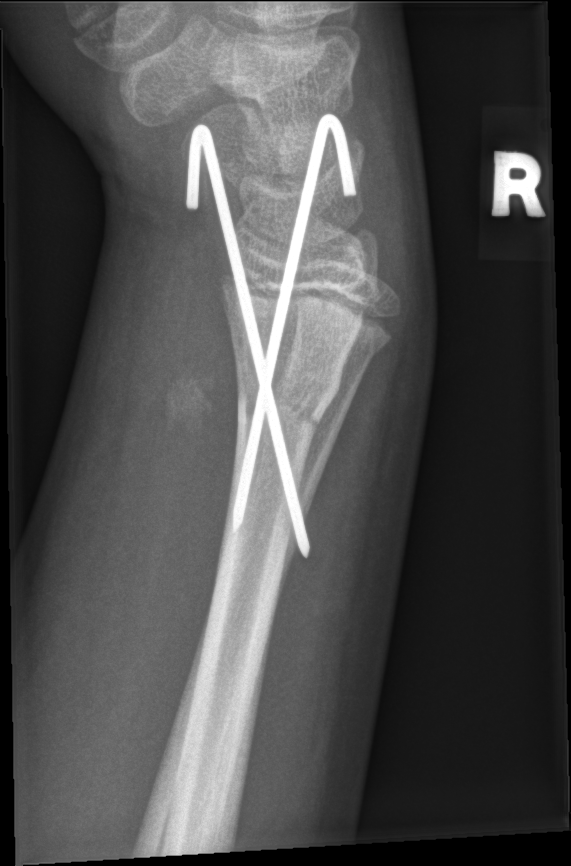

Right wrist X-ray | lat | male, 13.1 yo | Siemens.
  metal: 1 @ (189, 131, 337, 545)
  fracture: 1 @ (233, 372, 343, 430)